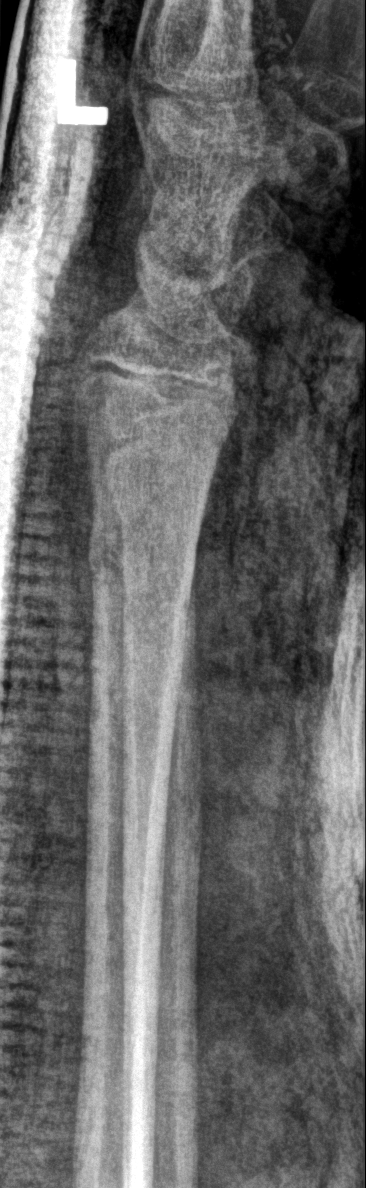

Left wrist radiograph; lateral view; in cast —
Bone fracture = 1 @ [84, 506, 201, 612]
AO/OTA = 23r-M/3.1; 23u-M/2.1